Frontal view, Lt plain radiograph of the wrist, 10.3-year-old boy
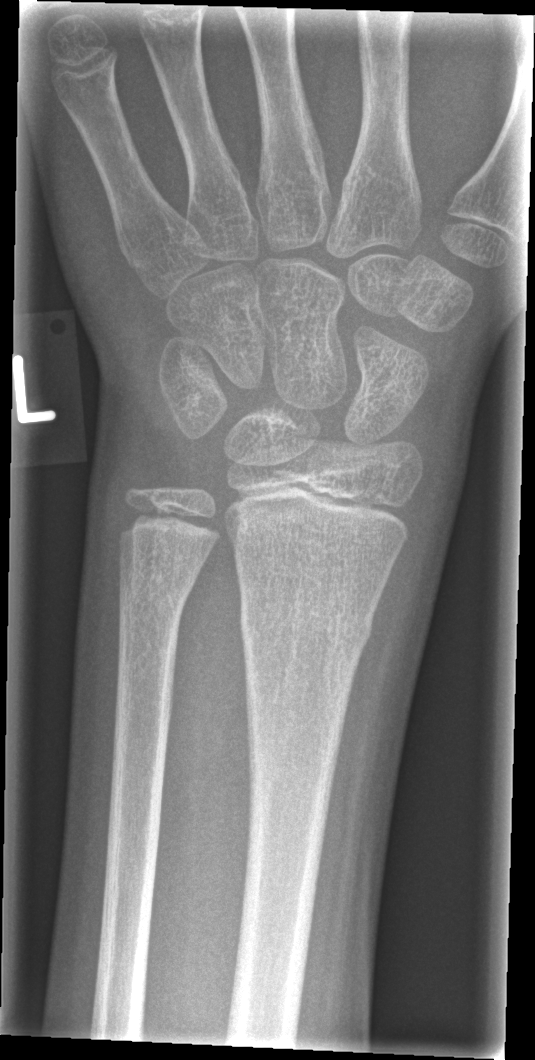

Coordinates are [x1, y1, x2, y2] in image pixels. Fracture classified AO/OTA 23-M/2.1. Fx — [x1=235, y1=584, x2=375, y2=652]; [x1=115, y1=575, x2=195, y2=619].